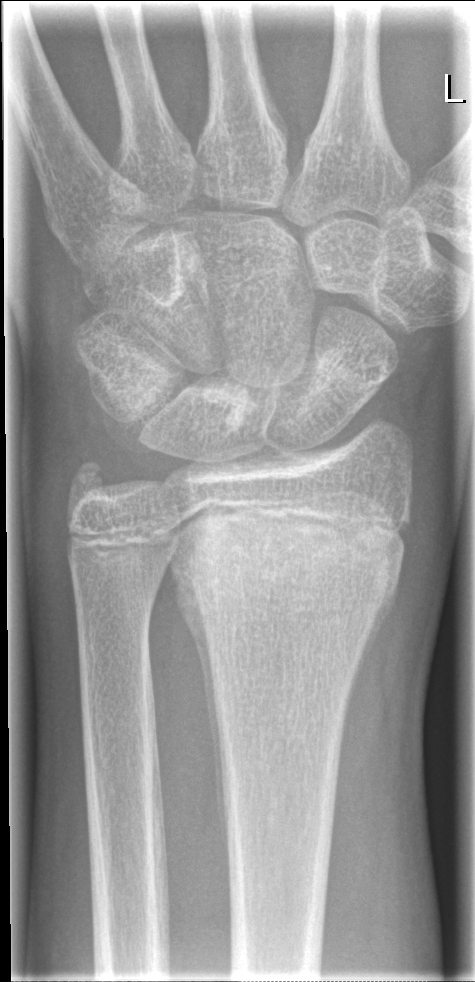
Lt wrist X-ray; AP; 14.8y M:
FINDINGS: (boxes as x1,y1,x2,y2 (top-left / bottom-right, pixel units)) Fracture: [166, 490, 408, 646], [63, 453, 120, 508]. Two periosteal thickening at [172, 543, 232, 885]; [346, 584, 399, 710]. AO code 23r-E/2.1; 23u-E/7.